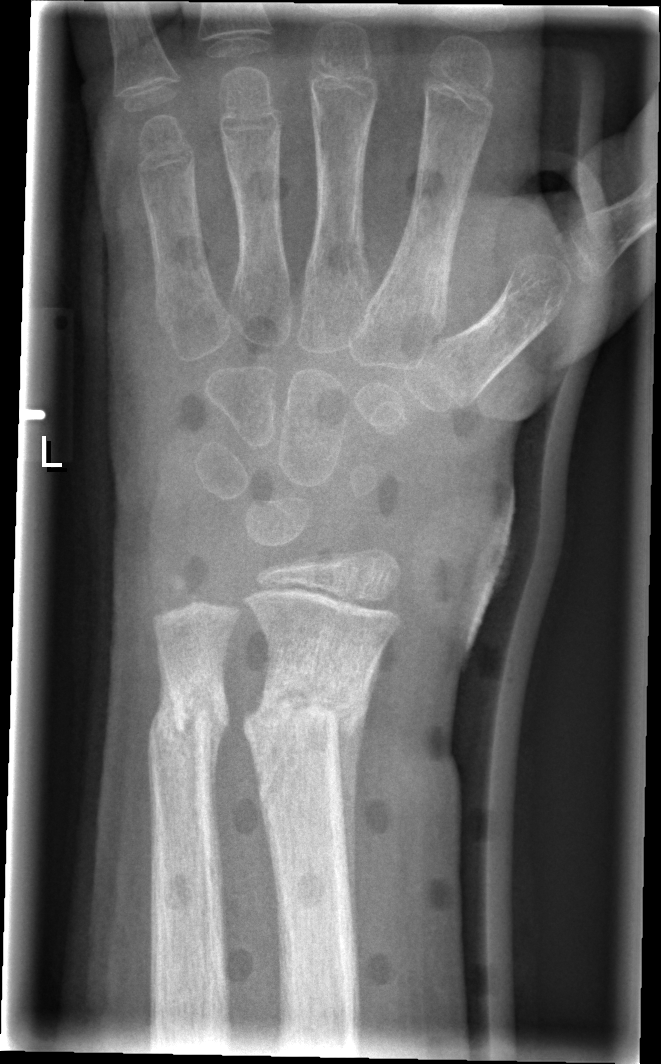 Left wrist radiograph, frontal, 7.7y M:
- Fx — 241,677,370,750
  142,675,233,754.
- Decreased bone density (osteopenia).
- Periosteal thickening identified at 337,704,366,913.
- Soft tissue abnormality: 393,443,521,709.
- AO/OTA classification: 23-M/3.1.